Lateral view · Lt plain radiograph of the wrist · age 16.1 y, girl · initial study · 441 by 990 pixels — 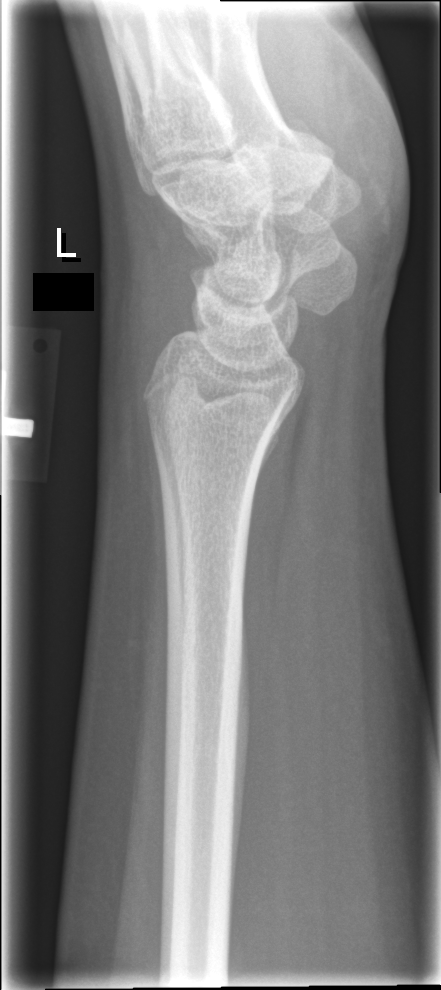

Fracture = none labeled